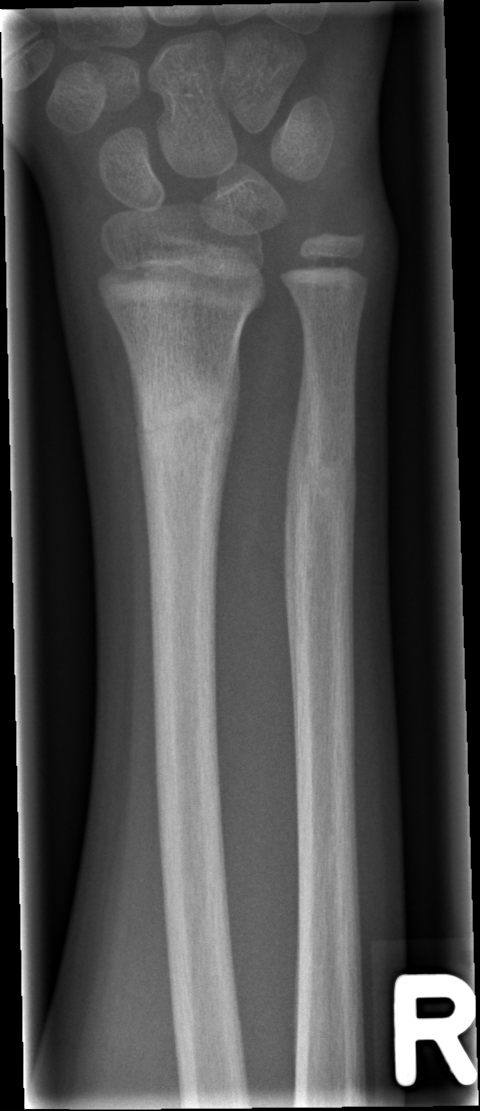 AP; right wrist pediatric wrist radiograph; image width 69.1 mm; image size 480x1111
periostealreaction: (left=283, top=367, right=308, bottom=743); (left=216, top=358, right=239, bottom=523); (left=134, top=384, right=155, bottom=543)
ao: 23-M/3.1
fracture: 2 @ (left=281, top=365, right=359, bottom=726), (left=123, top=333, right=243, bottom=490)